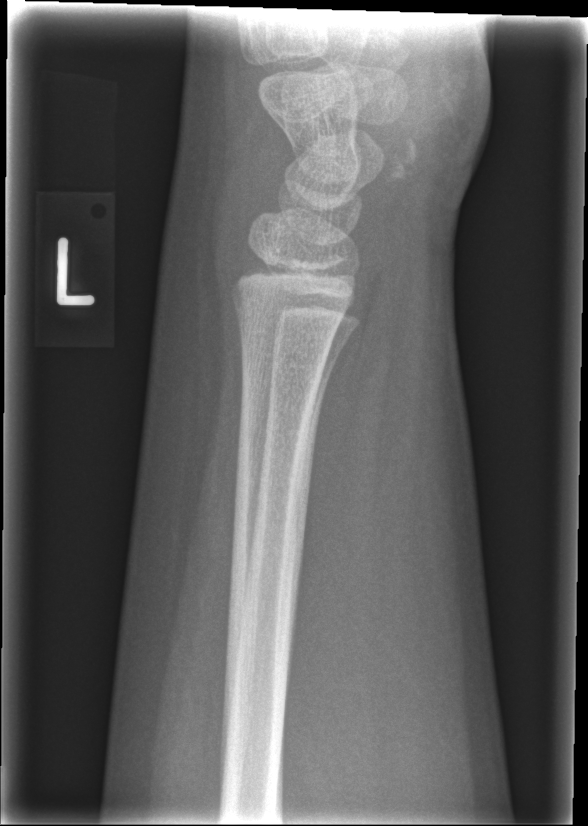 Lt pediatric wrist radiograph; lat.
• Fracture: none labeled.